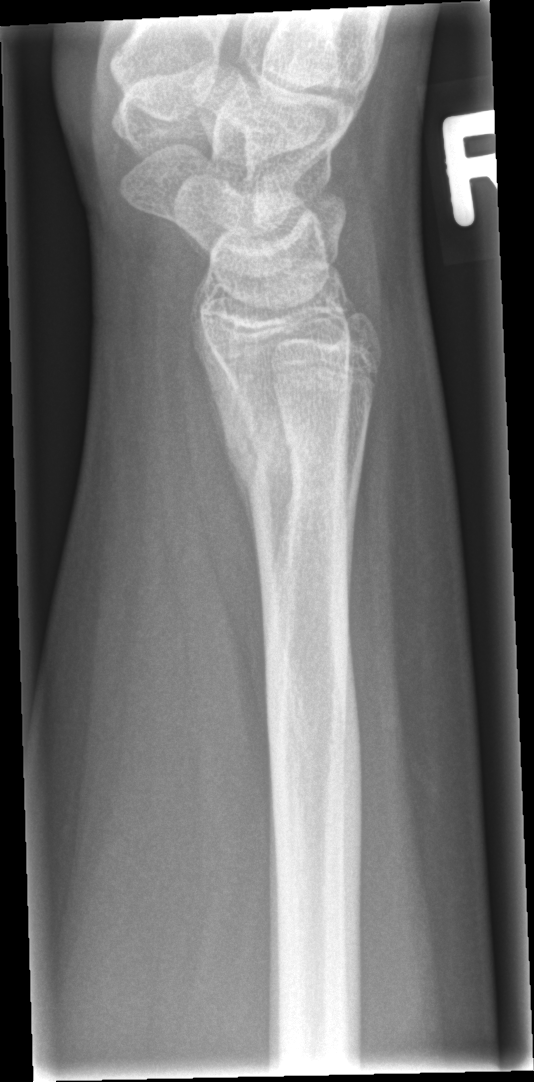 Lateral · R wrist X-ray · 12.8-year-old female · 534 by 1082 pixels:
  fracture: 1 @ bbox(203, 365, 356, 515)
  ao: 23r-M/2.1